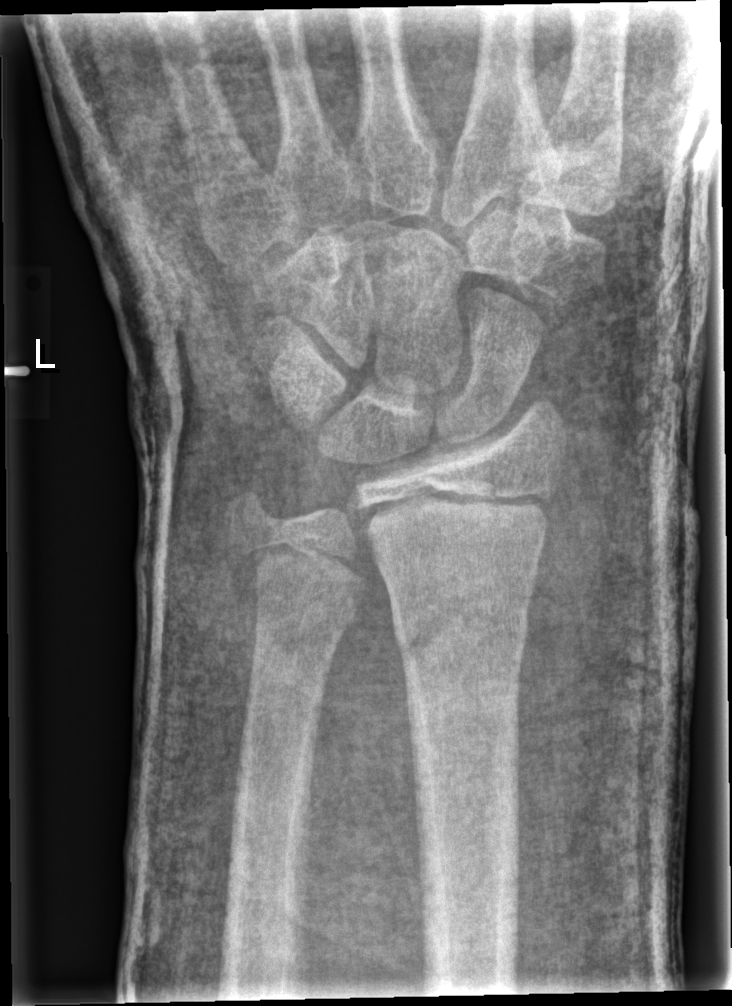

Left plain radiograph of the wrist · PA/AP projection · 15.5y M —
Bone fracture = [x1=391, y1=583, x2=533, y2=679]; [x1=228, y1=532, x2=370, y2=601]